Lat, L wrist plain film, 14.5-year-old male, detector: Siemens, 75.5 mm image width, image size 524x936 — 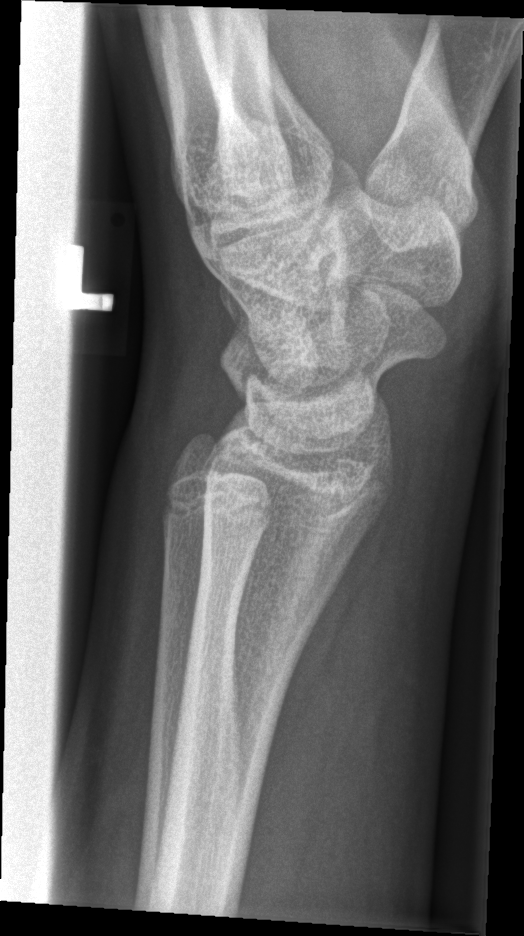

Q: Any fracture seen?
A: No fracture labeled